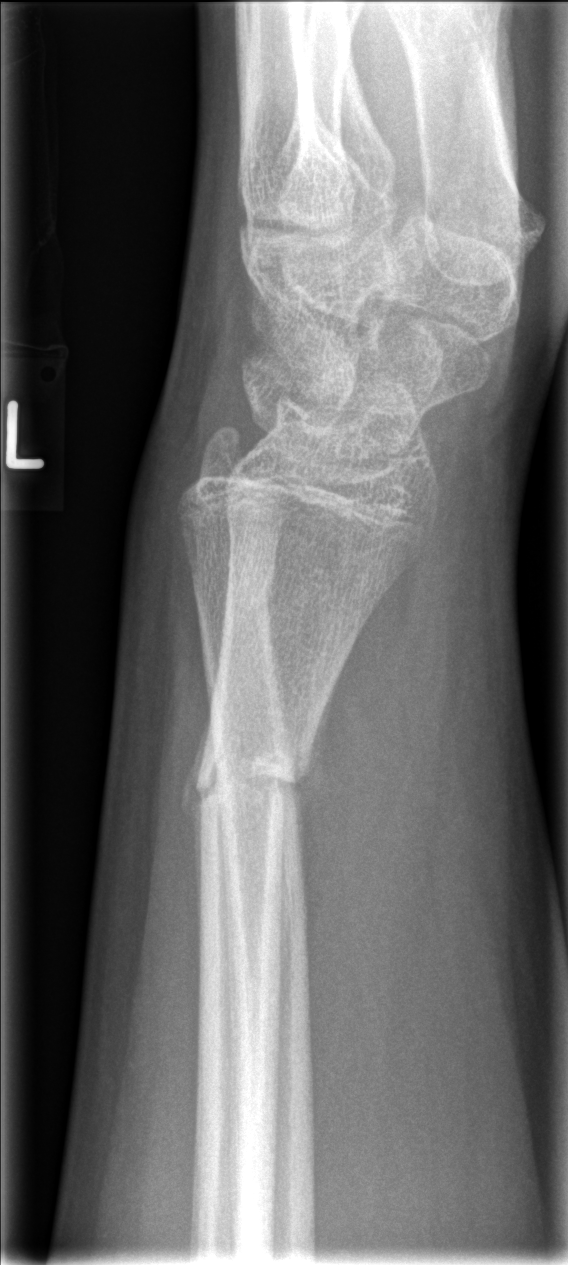

Lt wrist X-ray | lateral —
Periosteal reaction identified at [x1=179, y1=700, x2=214, y2=959]. Osteopenic. Fx — [x1=188, y1=725, x2=320, y2=832].